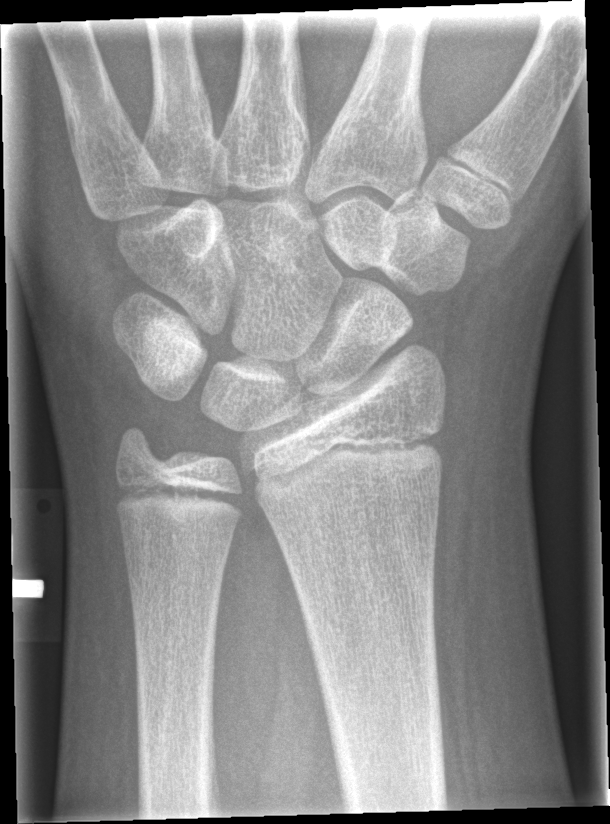 Posteroanterior view | left wrist plain radiograph of the wrist | pediatric patient (boy, age 13.3) | index exam:
Findings: Fracture: none labeled.